L wrist plain film · lat projection · 12.9-year-old boy · initial study.

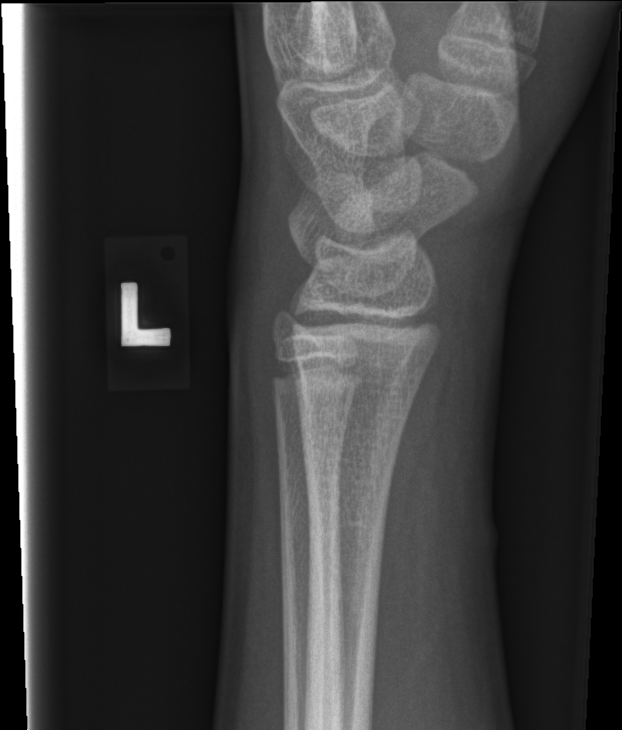

No fracture annotation.